Left wrist radiograph; PA view; age 12.1 y, female; index exam.
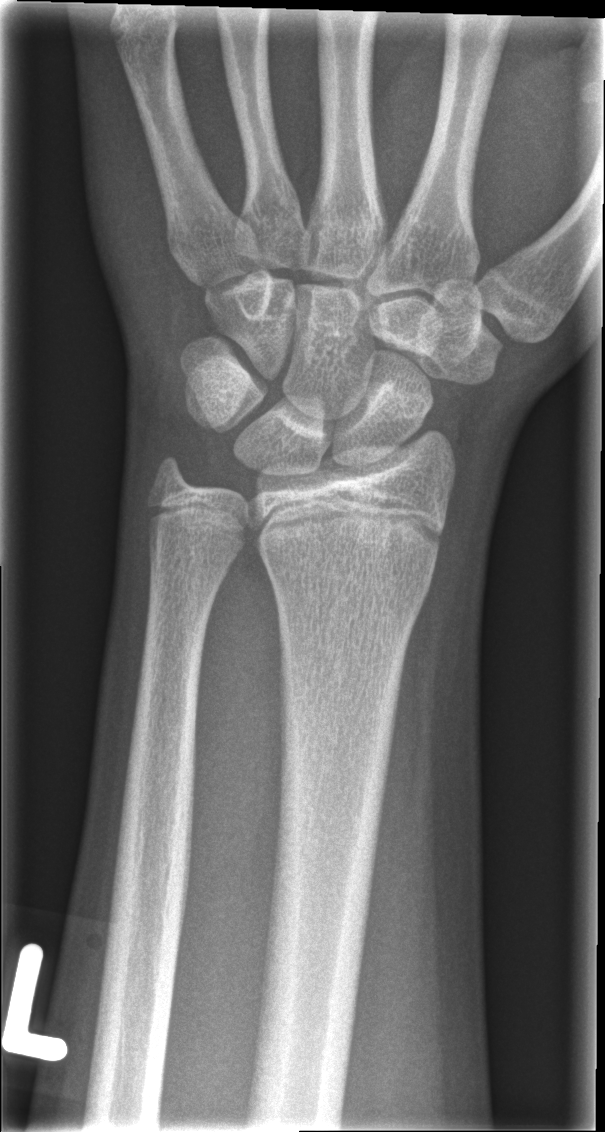

- No fracture bounding box.